Lat view | R pediatric wrist radiograph | cast present:
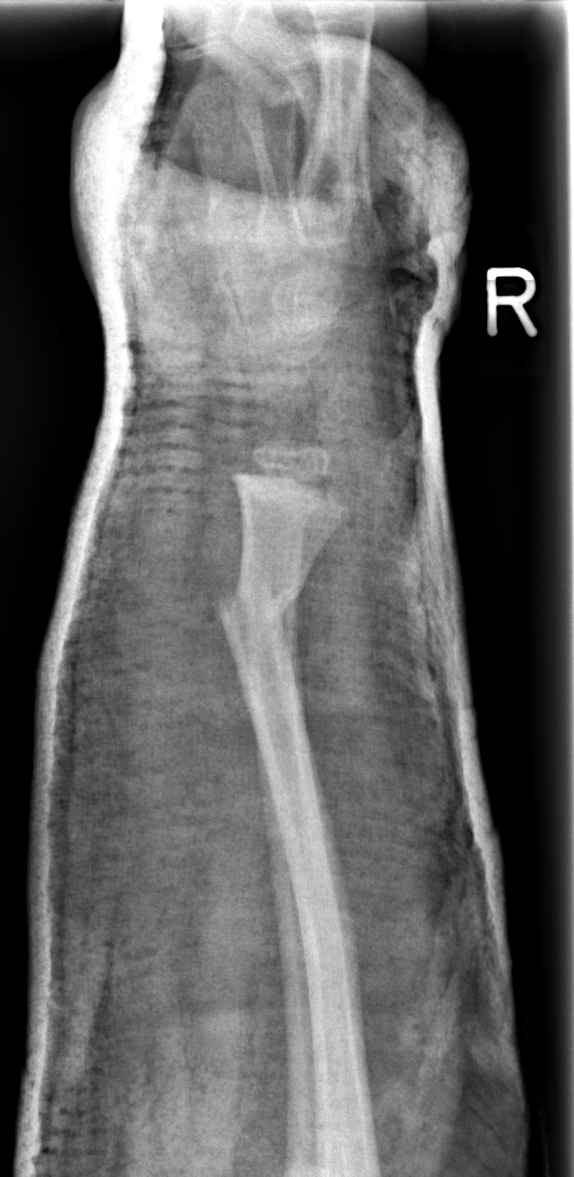 (coordinates are [x1, y1, x2, y2] in image pixels)
AO code = 23r-M/3.1; 23u-M/2.1
bone fracture = 2 @ <218,573>-<307,644>; <238,490>-<321,539>